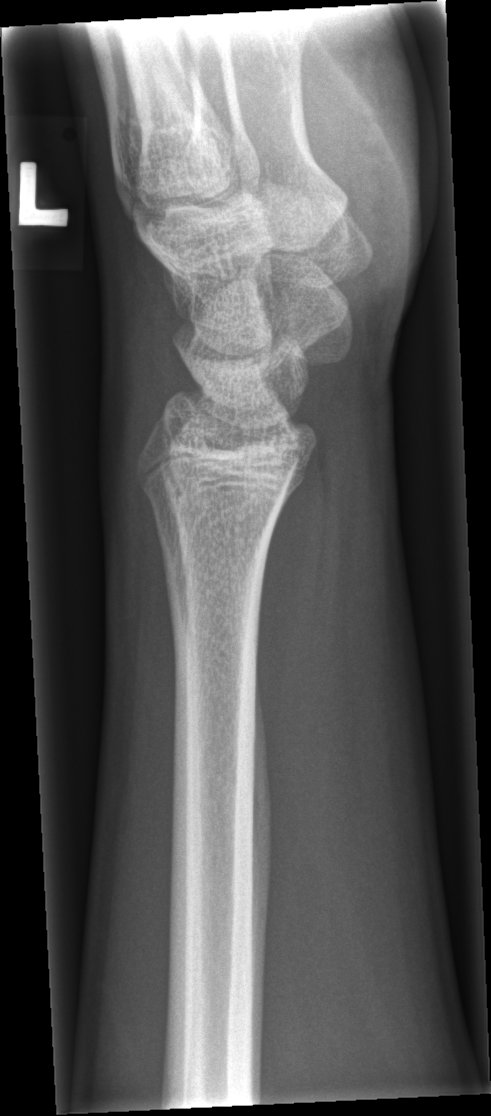 Lt pediatric wrist radiograph | lat:
• Fx identified at [133, 459, 294, 524].